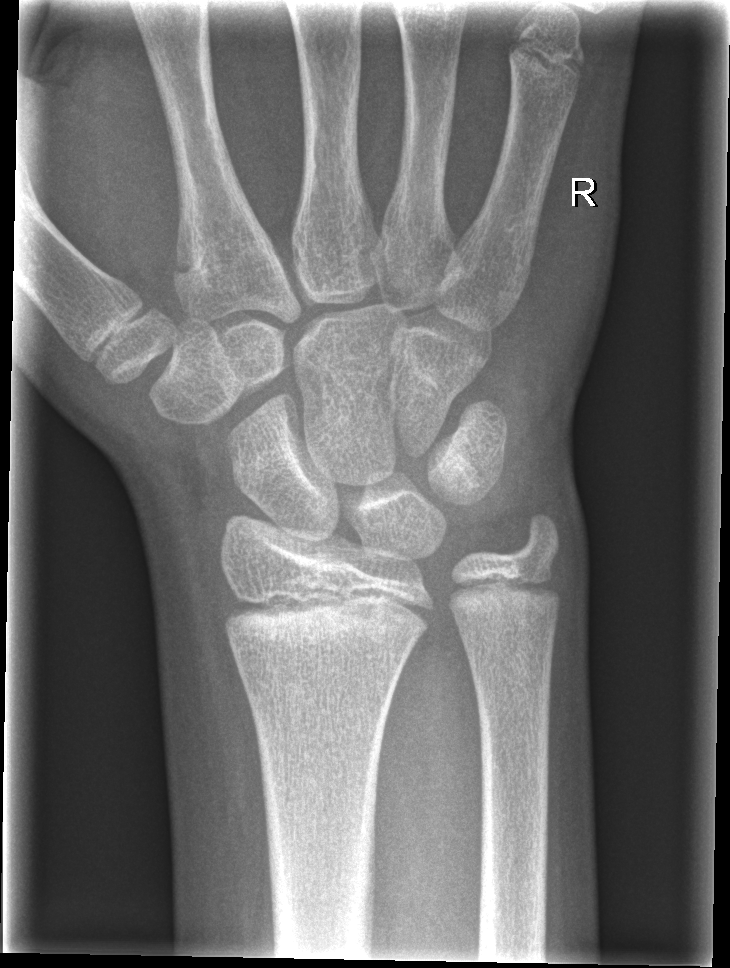
Rt wrist XR; AP projection; age 13.9 y, male —
Findings: No fracture bounding box.